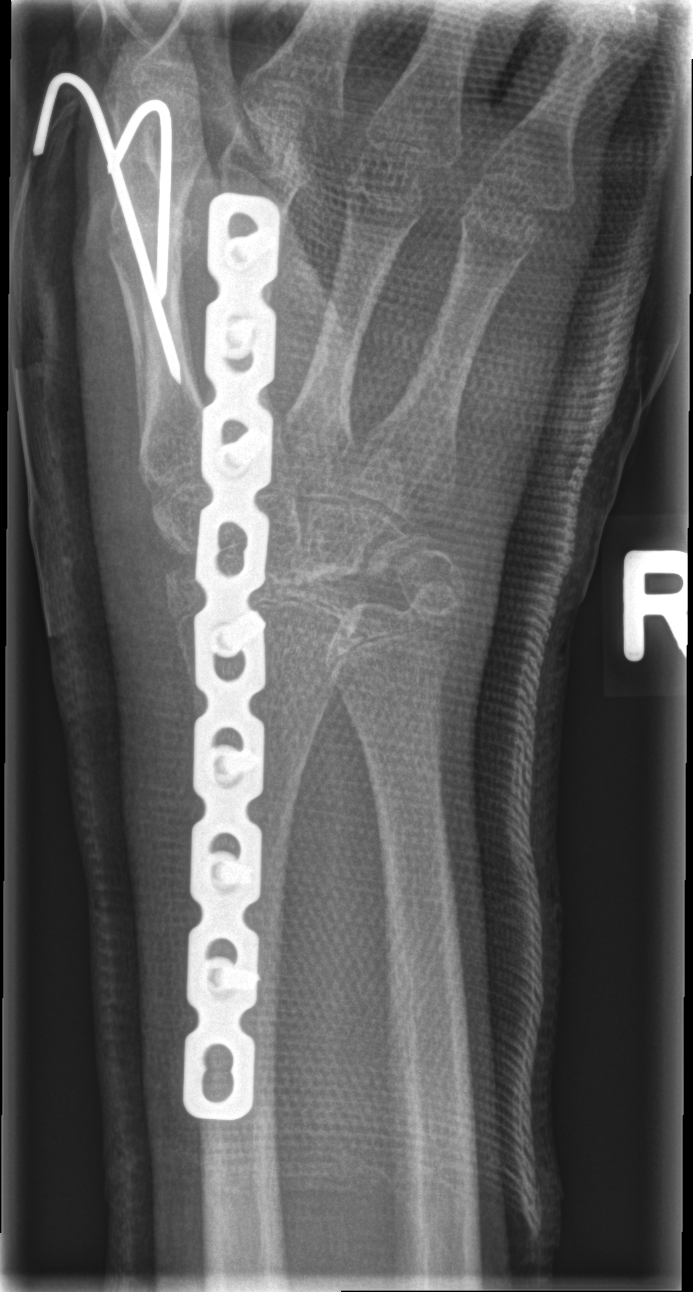 Right plain radiograph of the wrist · PA/AP · follow-up —
{"_coords": "boxes as x1,y1,x2,y2 (top-left / bottom-right, pixel units)", "metal": "2 @ [180, 188, 286, 1124]; [28, 65, 183, 383]", "fracture": "none labeled"}